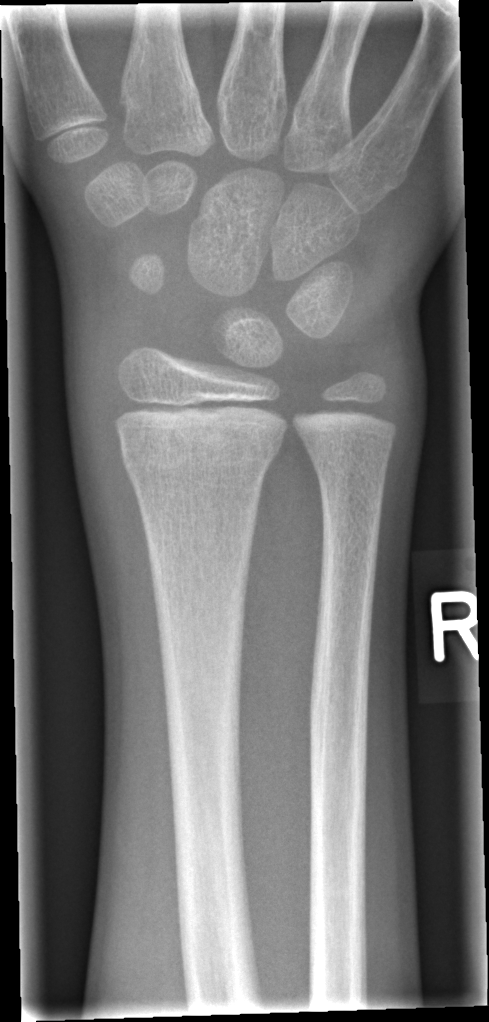

AP view; right wrist plain film; pediatric patient (male, age 8.2); index exam; image size 489x1022
FINDINGS — AO code 23r-M/2.1. Bone fracture — [x1=119, y1=431, x2=285, y2=483].